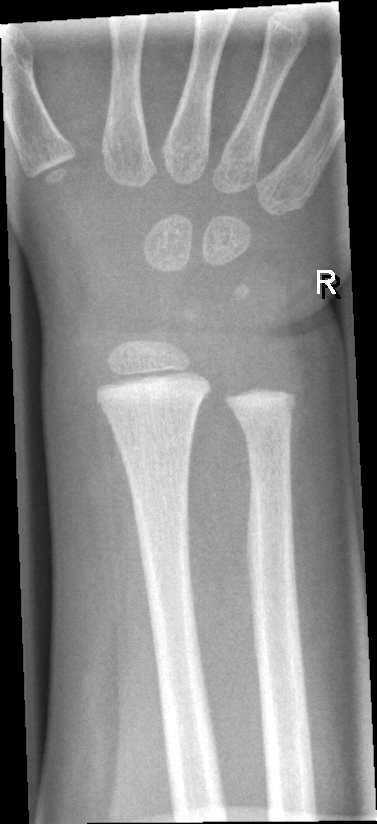

R wrist XR; PA/AP projection; pediatric patient (female, age 2.9); initial study; acquired on Siemens
Fracture: none labeled.